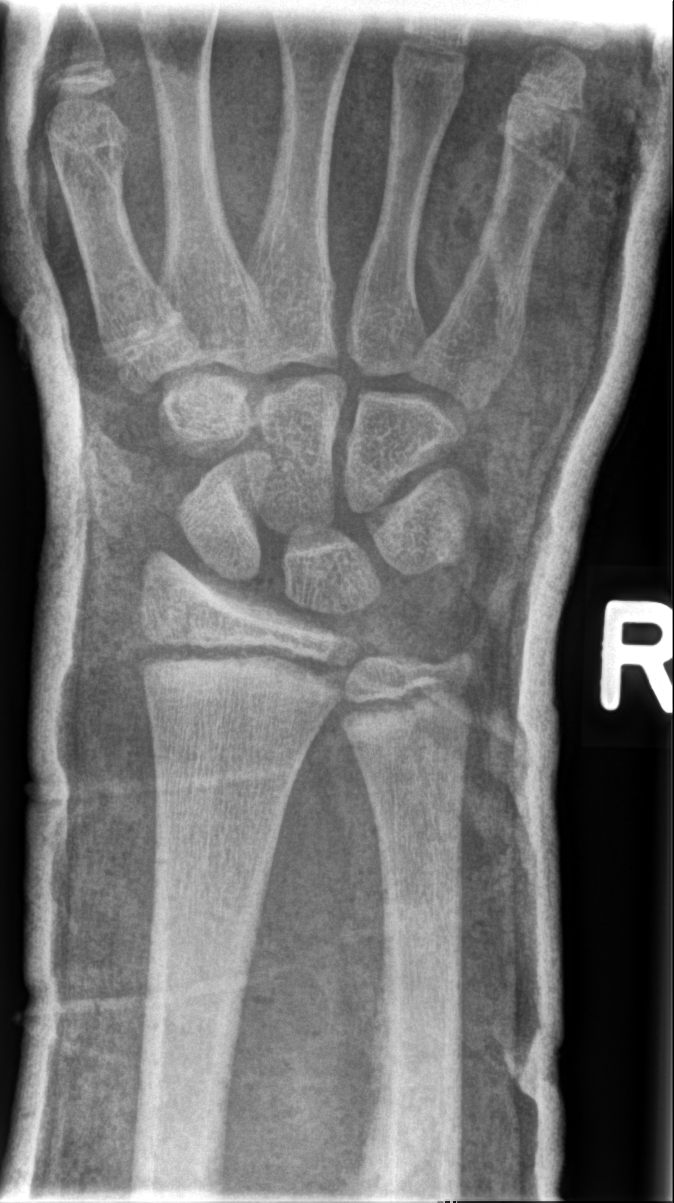 PA/AP projection; R wrist X-ray; pediatric patient (boy, age 12.7); detector: Siemens; 97.1 mm image width; image size 674x1203.
Fx = present but not clearly seen in this view